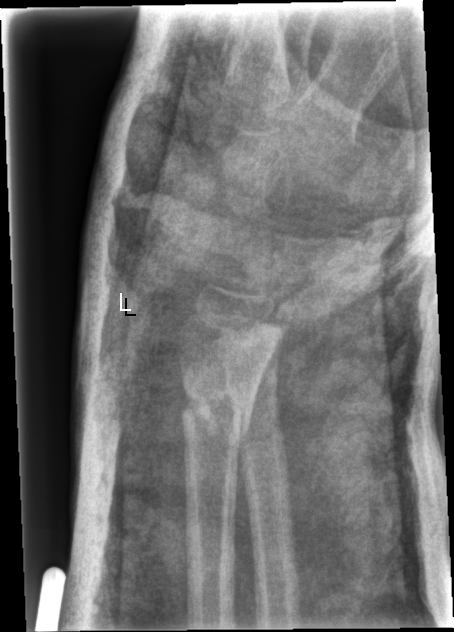

Lat view, left wrist plain film
Fracture classified AO/OTA 23r-M/3.1; 23u-M/2.1.
One bone fracture at [x1=175, y1=368, x2=256, y2=449].